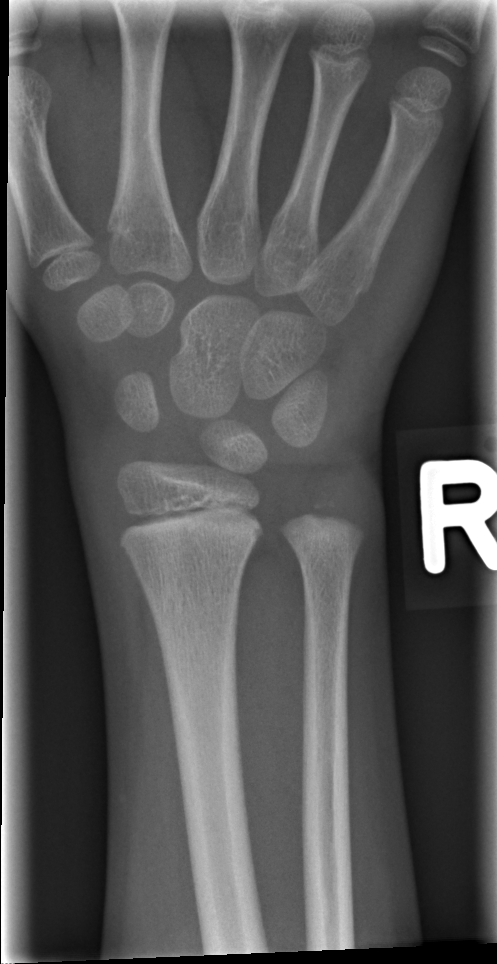
Right wrist plain film | frontal | female, 7.2 yo:
No fracture annotation.